Posteroanterior view | right wrist XR | 14.5-year-old boy | imaged through cast | 519 by 1102 pixels —
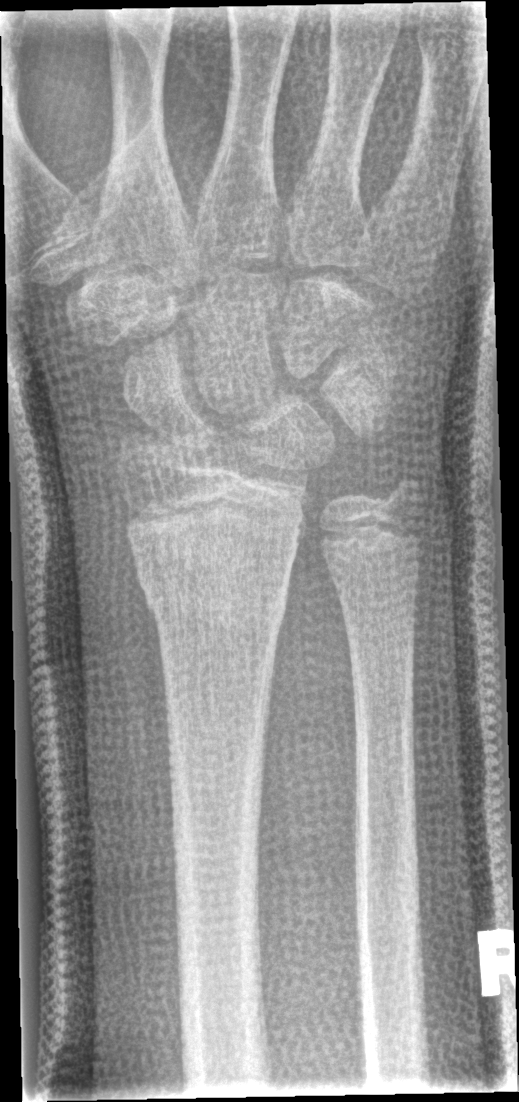 (bounding boxes in image-pixel xyxy)
Q: Fracture present?
A: Fx: (left=134, top=552, right=292, bottom=636)
Q: AO code?
A: AO/OTA classification: 23r-M/2.1